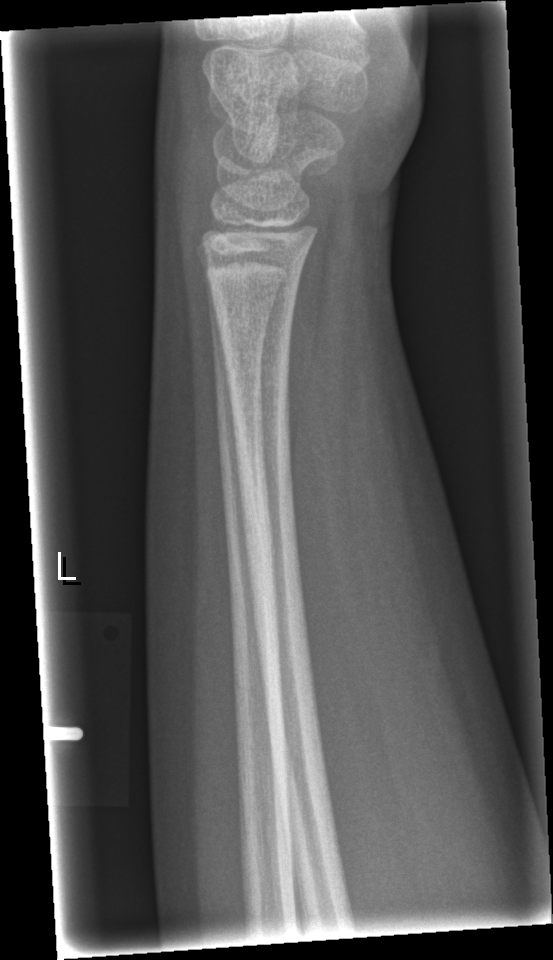
Left wrist plain film · lat projection:
Fx: none.